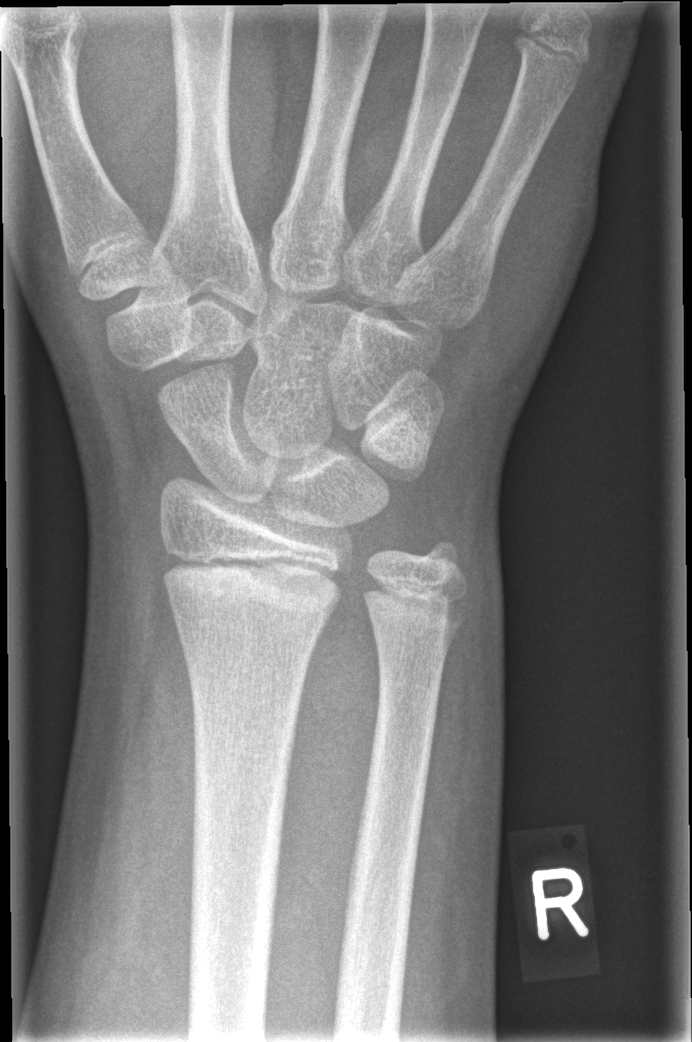
R wrist XR; frontal; pediatric patient (male, age 13); image width 99.6 mm
Q: Fracture present?
A: No fracture labeled